L plain radiograph of the wrist · lat view · follow-up · cast present
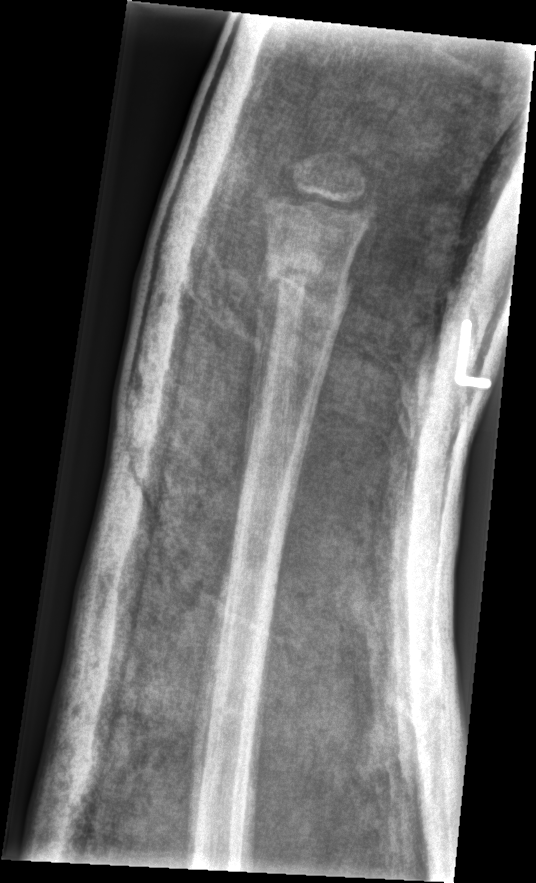

# pixel coordinates, top-left origin, xyxy
fracture: 1 @ (left=257, top=253, right=356, bottom=311)